Lateral view | Rt wrist plain film | pediatric patient (male, age 14.3) 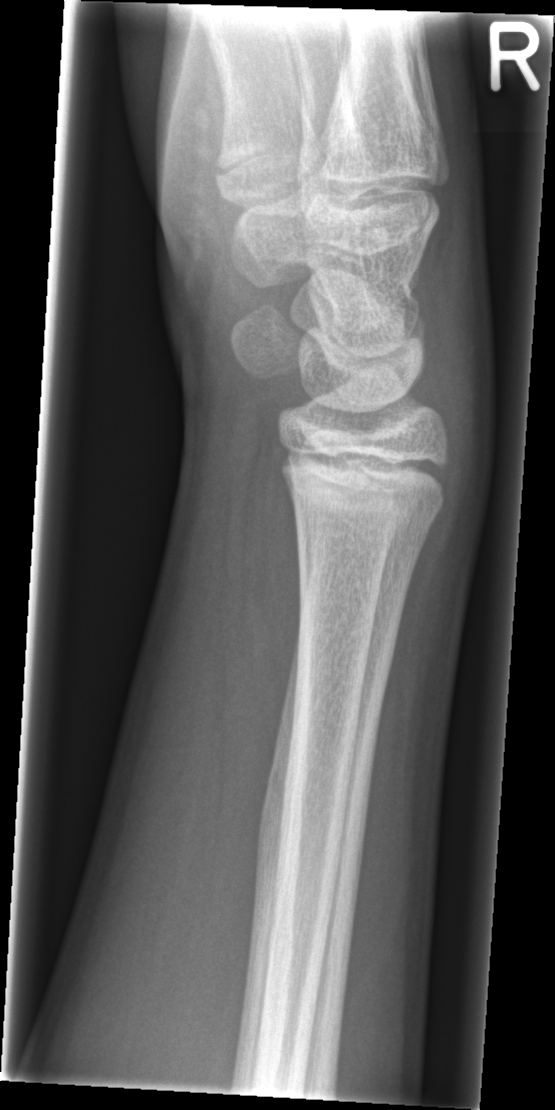
FINDINGS — No fracture labeled.